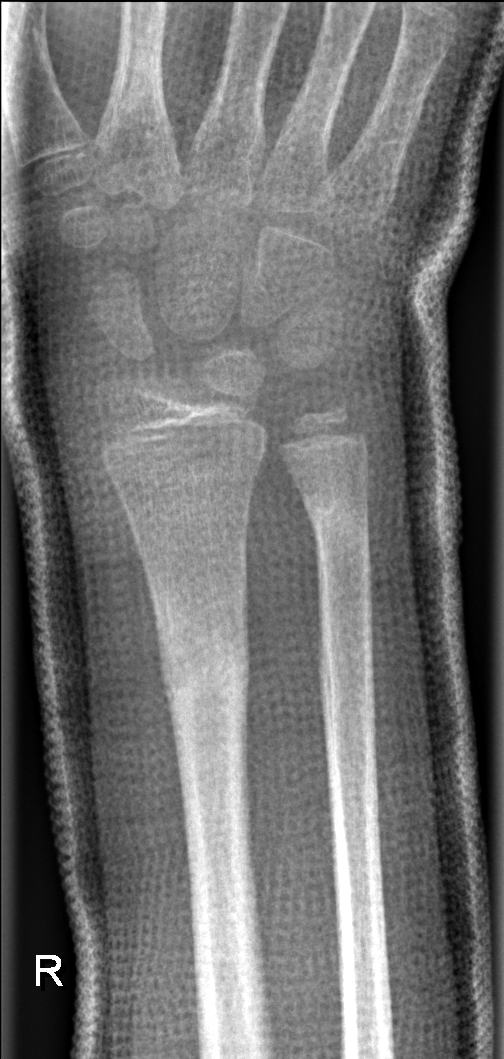

R wrist radiograph; PA/AP view; 8.5-year-old male; follow-up; cast present
{
  "_coords": "pixel coordinates, top-left origin, xyxy",
  "fracture": "152 608 257 734\n  302 488 375 566",
  "ao": "22r-D/2.1; 23u-M/2.1"
}